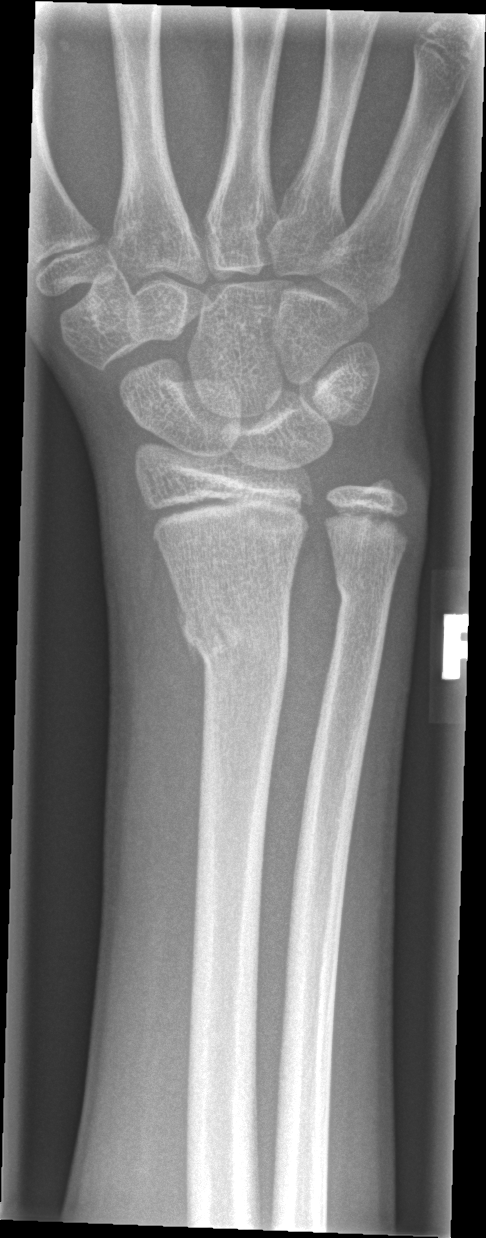

Right wrist plain film · PA/AP · girl, 11 yo · presentation radiograph.
Pixel coordinates, top-left origin, xyxy. Fracture: 178 595 302 673; 334 559 408 632.